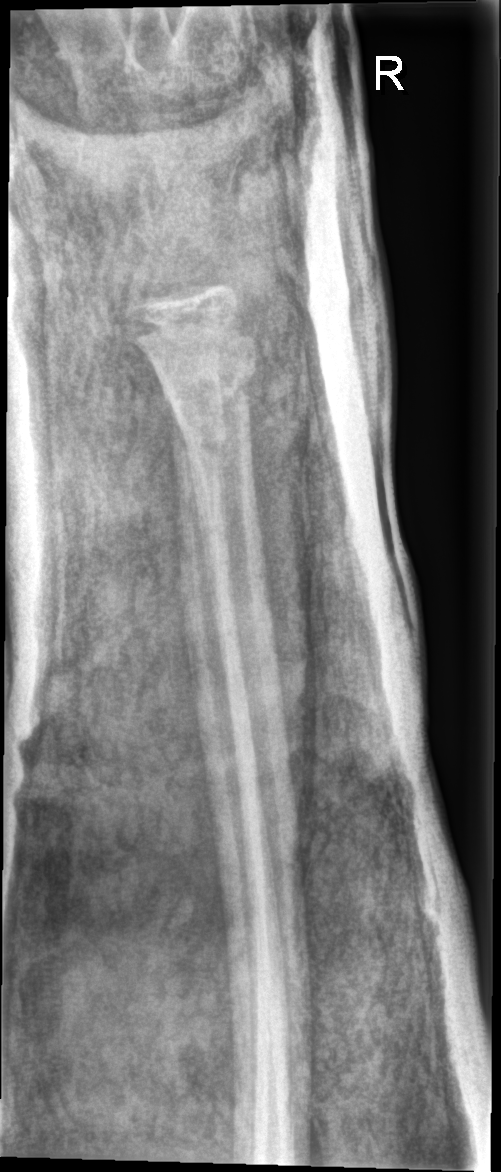
Right wrist radiograph, lateral view, in cast:
fracture: [165, 362, 260, 467]
ao: 23r-M/3.1; 23u-M/2.1